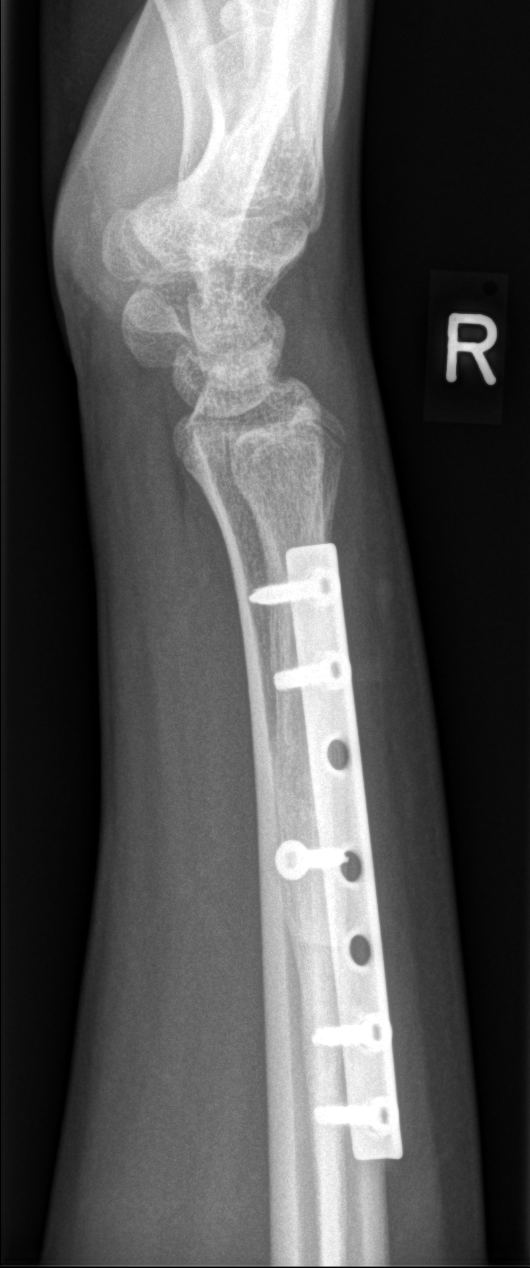
Right wrist radiograph · lat view · subsequent exam —
metallic implant = (246, 542, 405, 1163)
fracture = none labeled